PA, left wrist XR: 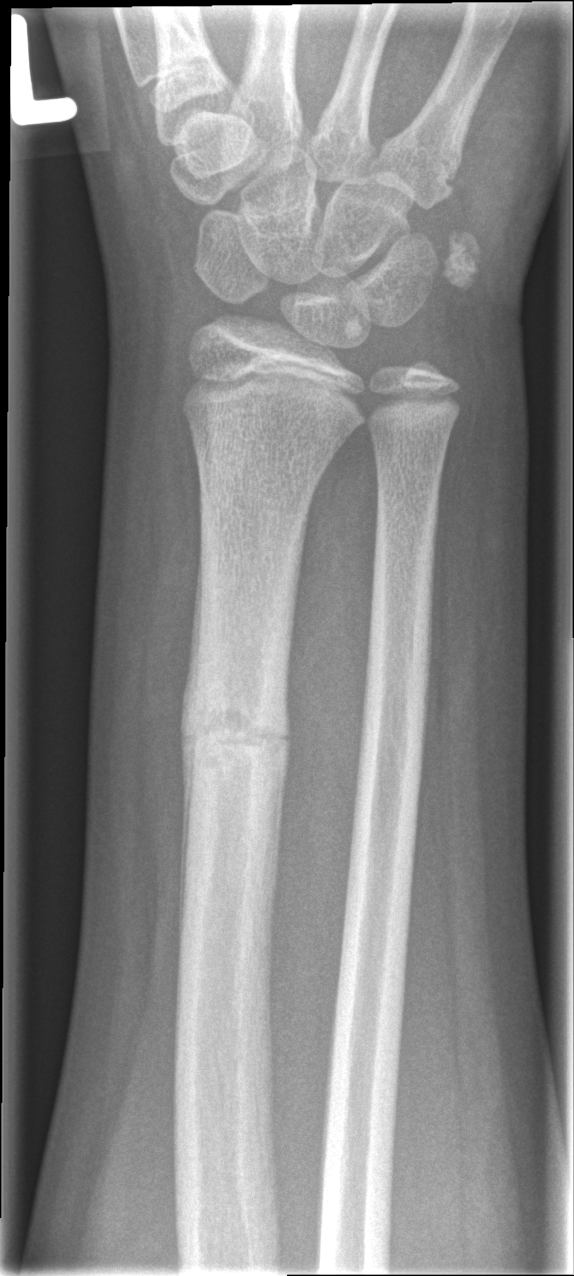 • Fracture — 177 675 298 795.